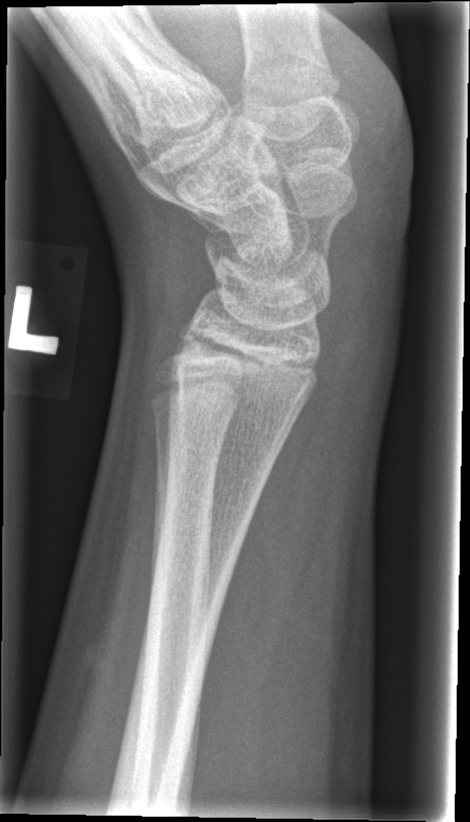
L wrist plain film | lateral:
  fracture: none labeled